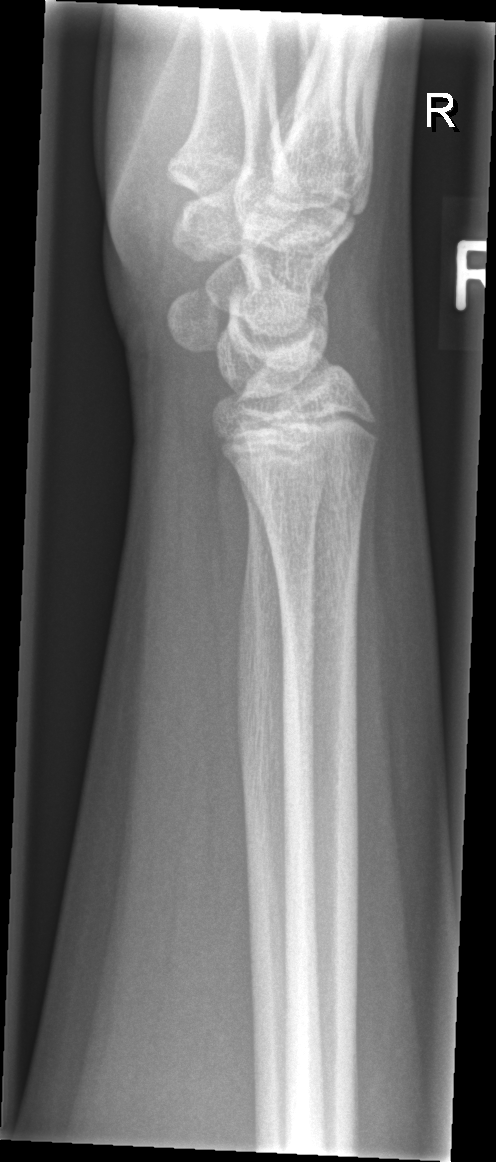 R wrist X-ray; lat projection; 71.4 mm image width
No Fx annotated.